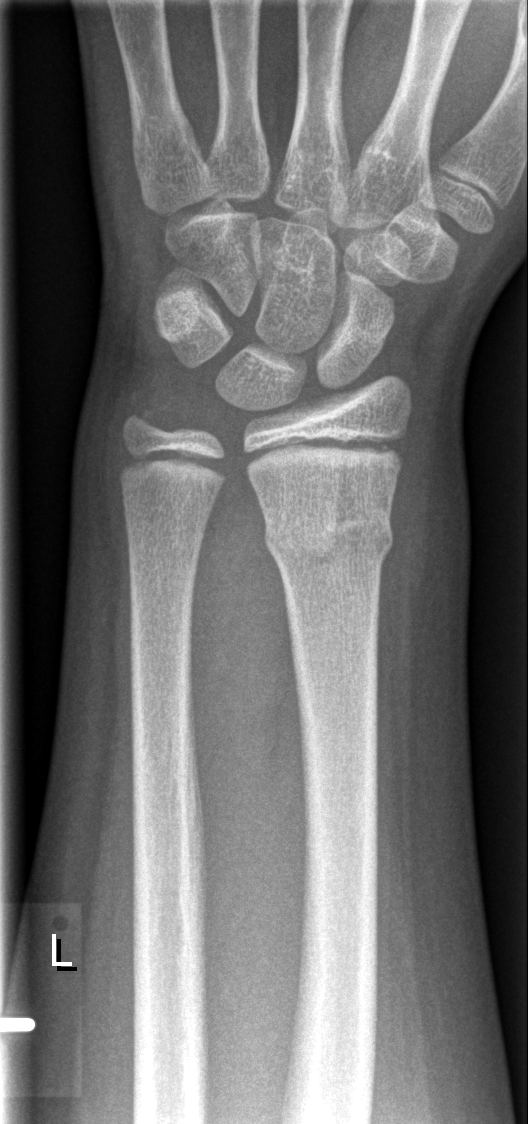 Posteroanterior · Lt wrist XR · 10.6-year-old female —
FINDINGS — AO/OTA classification: 23r-M/3.1; 23u-E/7. Fracture identified at (left=263, top=498, right=394, bottom=577) (left=117, top=394, right=170, bottom=447).